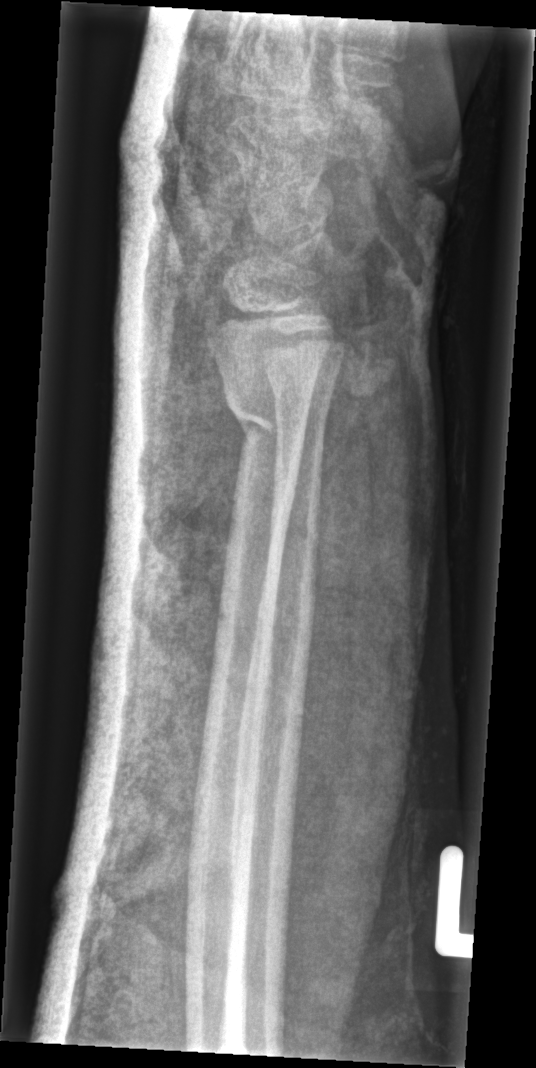 Lateral view | left wrist radiograph | subsequent exam | in cast | 536x1068.
FINDINGS — (bounding boxes in image-pixel xyxy) AO code 23-M/2.1. Fx — [218, 356, 313, 481]; [260, 359, 340, 427].